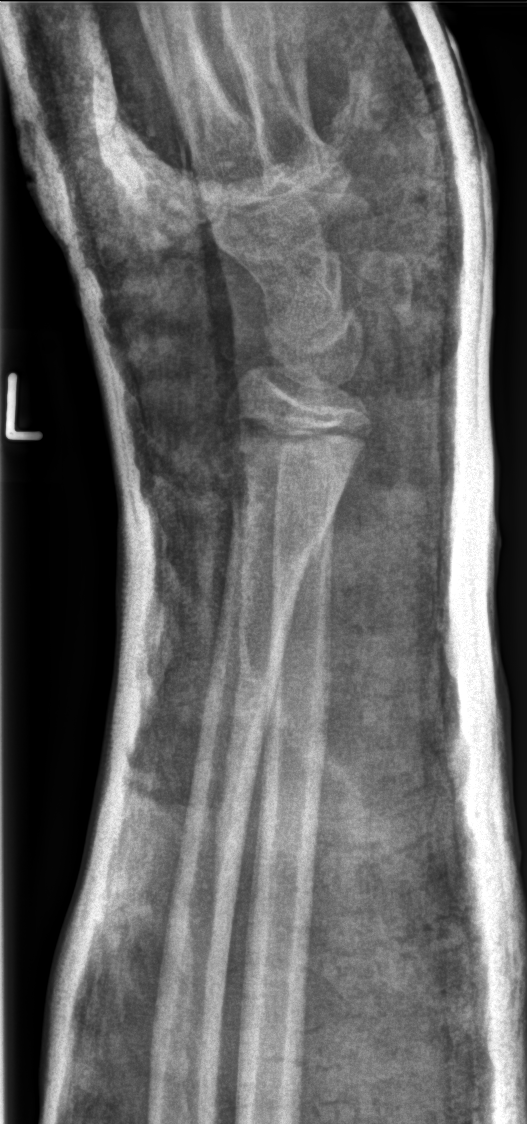

Lateral projection | L wrist X-ray.
Fx = 1 @ bbox(220, 447, 361, 566)